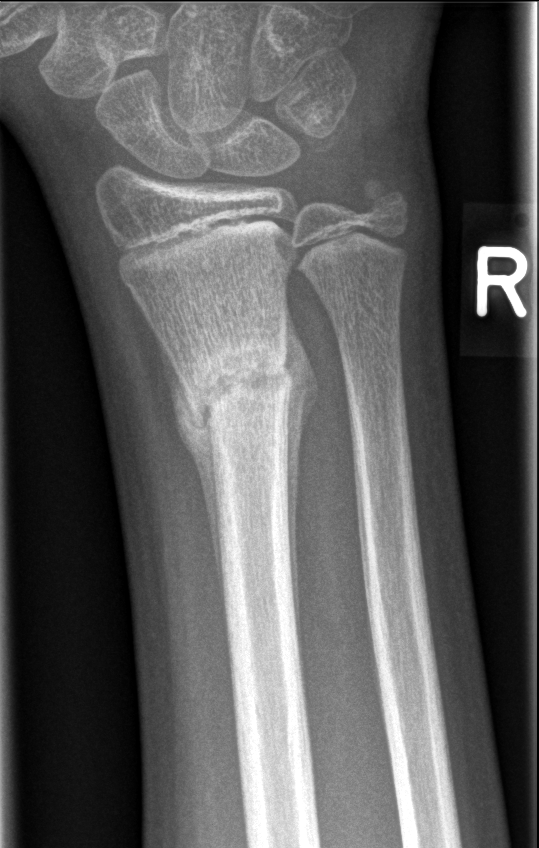

PA/AP view · right wrist pediatric wrist radiograph · male, 13.3 yo · follow-up study:
{"_coords": "coordinates are [x1, y1, x2, y2] in image pixels", "fracture": "2 @ [180, 334, 297, 444]; [352, 171, 414, 227]", "periostealreaction": "2 @ [146, 314, 224, 612] [282, 295, 318, 677]", "osteopenia": "present", "ao": "23r-M/3.1; 23u-E/7"}